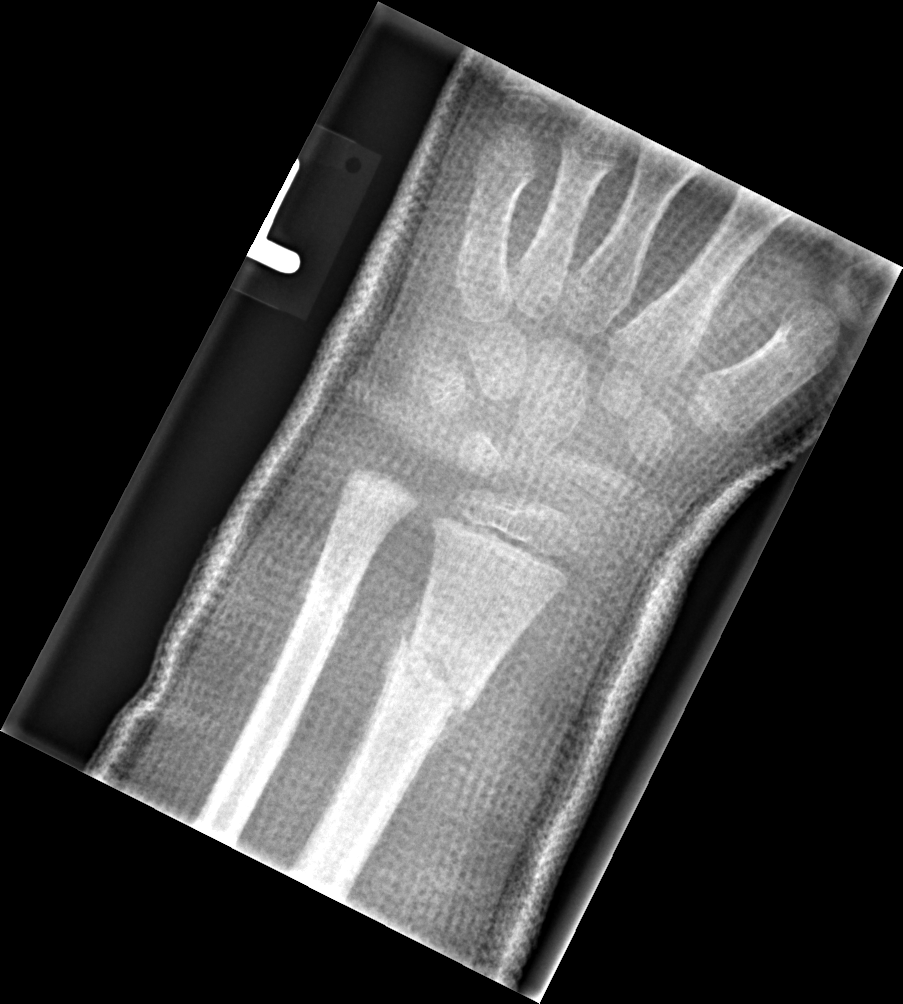

Lt wrist XR · AP projection · pediatric patient (male, age 5) · follow-up study · in cast.
Pixel coordinates, top-left origin, xyxy. Periosteal new bone: 314 579 430 832
  399 699 479 807. Two Fx at 394 622 478 725 | 296 581 354 631.